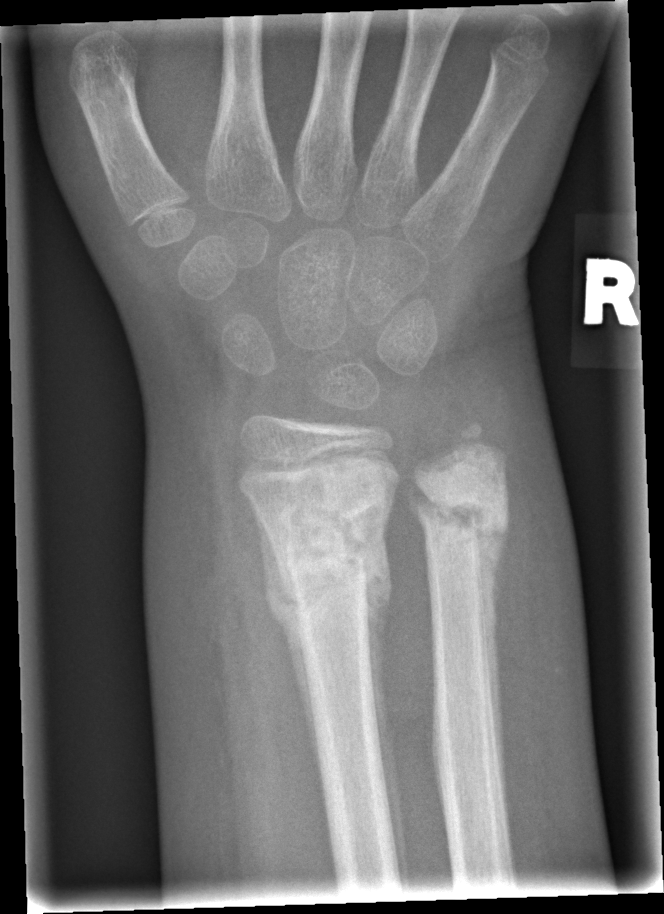 Right wrist plain film · PA/AP projection · 6.1-year-old girl:
Bone fractures — [x1=257, y1=487, x2=392, y2=596]; [x1=410, y1=470, x2=511, y2=546].
AO code 23-M/3.1.